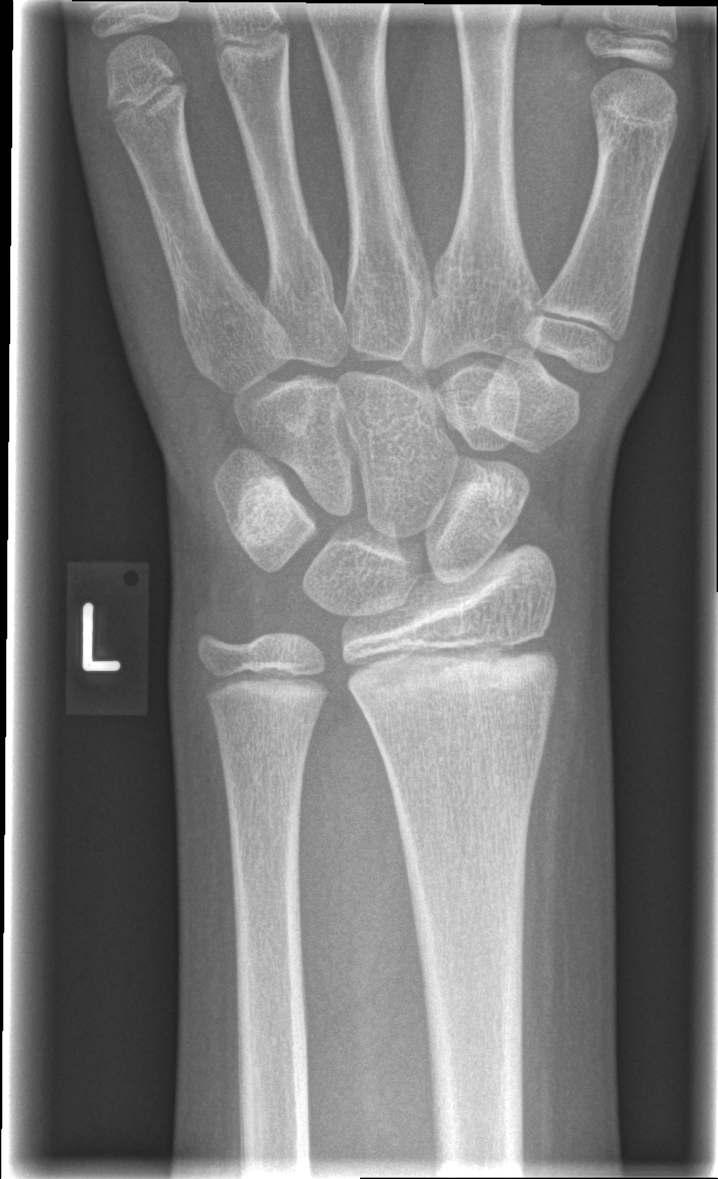

PA/AP view; left wrist radiograph; boy, 12 yo; equivocal findings.
AO/OTA = 23r-E/2.1
Fracture = present but not clearly seen in this view